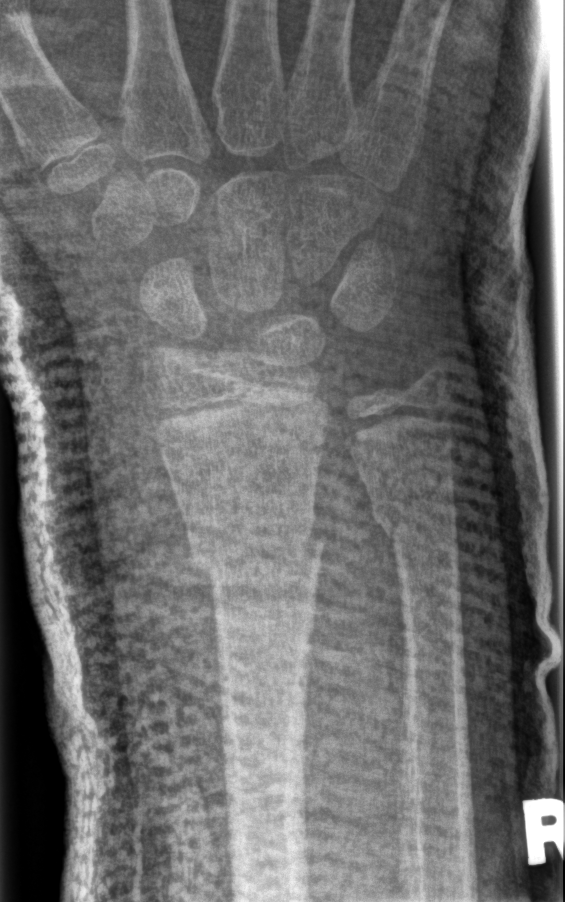 Frontal · right wrist radiograph · age 9.6 y, male · cast present.
bone fracture = 2 @ bbox(184, 514, 326, 604) bbox(368, 491, 464, 539)